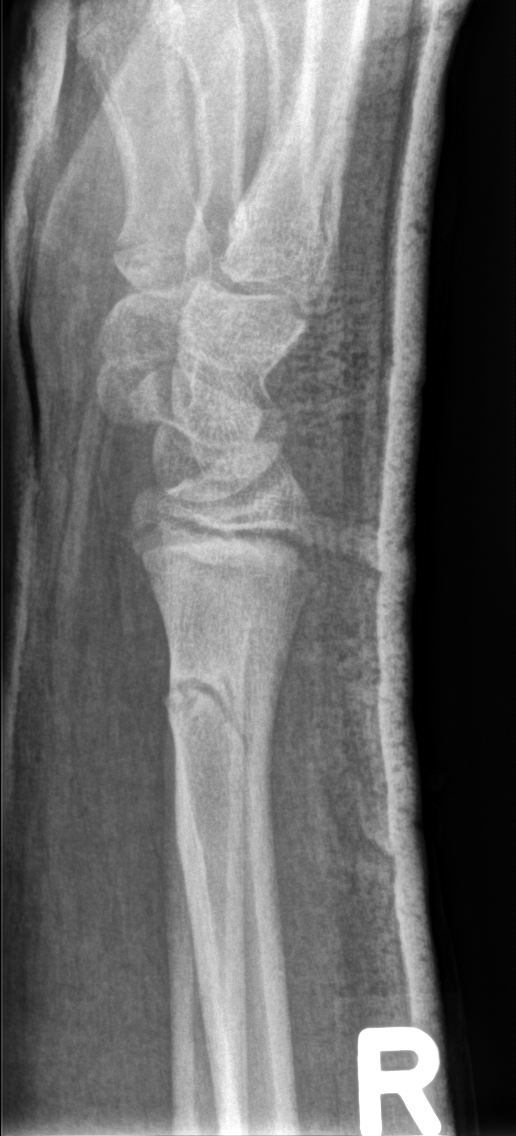 R wrist plain film · lat · follow-up
{
  "ao": "23r-M/3.1; 23u-E/7",
  "fracture": "163 654 281 781"
}